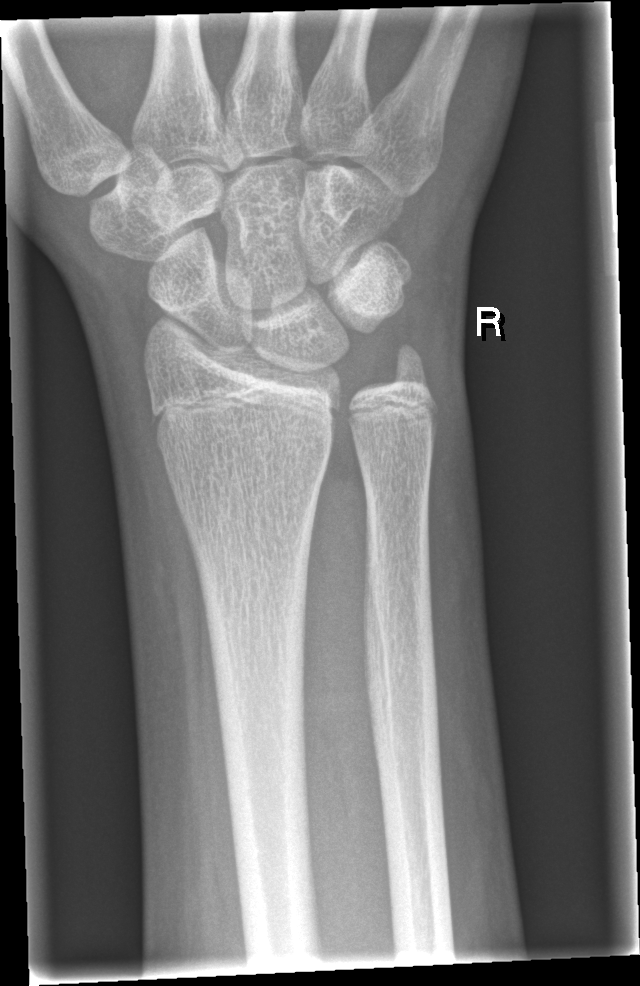
Right wrist radiograph, PA projection, image size 640x986 —
Q: Fracture present?
A: No Fx annotated